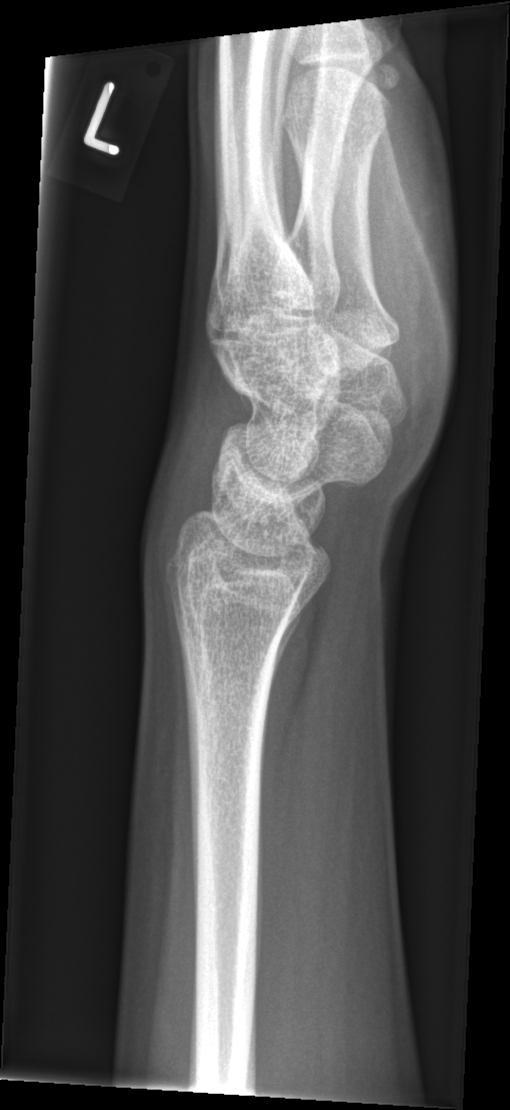 Left plain radiograph of the wrist, lat projection, age 17.7 y, girl, presentation radiograph.
FINDINGS: Fracture: none labeled.